L wrist X-ray; PA/AP; cast in situ —
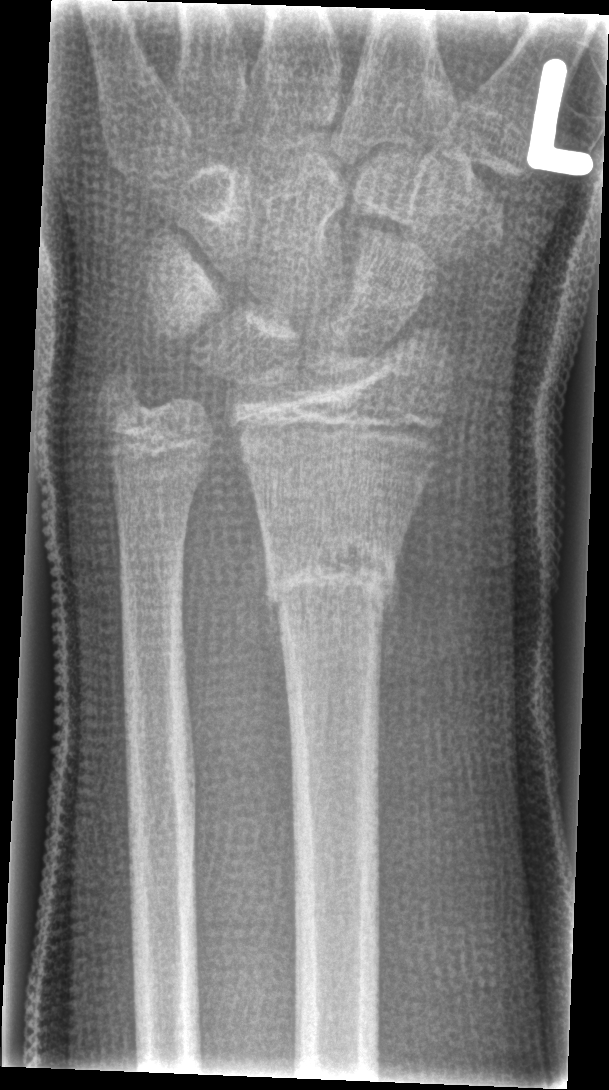

(boxes as x1,y1,x2,y2 (top-left / bottom-right, pixel units))
periosteal reaction: bbox(376, 518, 410, 689); bbox(256, 521, 291, 686)
Fx: 2 @ bbox(258, 529, 402, 625) bbox(93, 362, 159, 434)